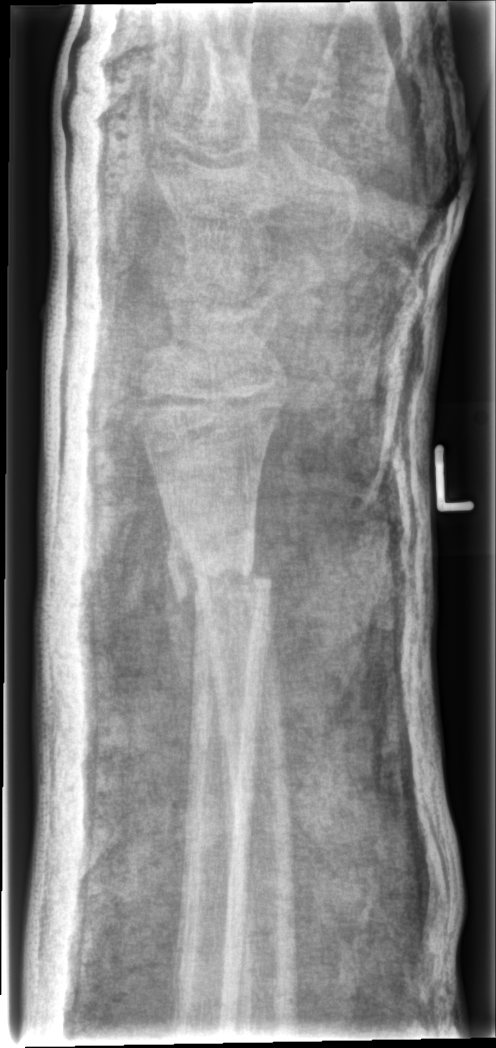 Left wrist radiograph · lateral view · cast present · image size 496x1048:
FINDINGS: Fx identified at 163 529 277 626. AO code 23-M/3.1.